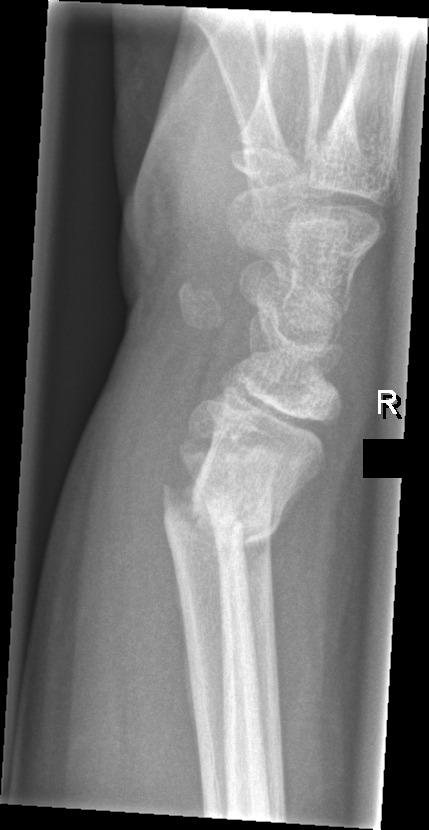 Right wrist pediatric wrist radiograph | lateral view | pediatric patient (girl, age 9.1):
Osteopenia = present
Fracture = 1 @ [156, 475, 287, 557]
AO classification = 23r-M/3.1; 23u-E/1